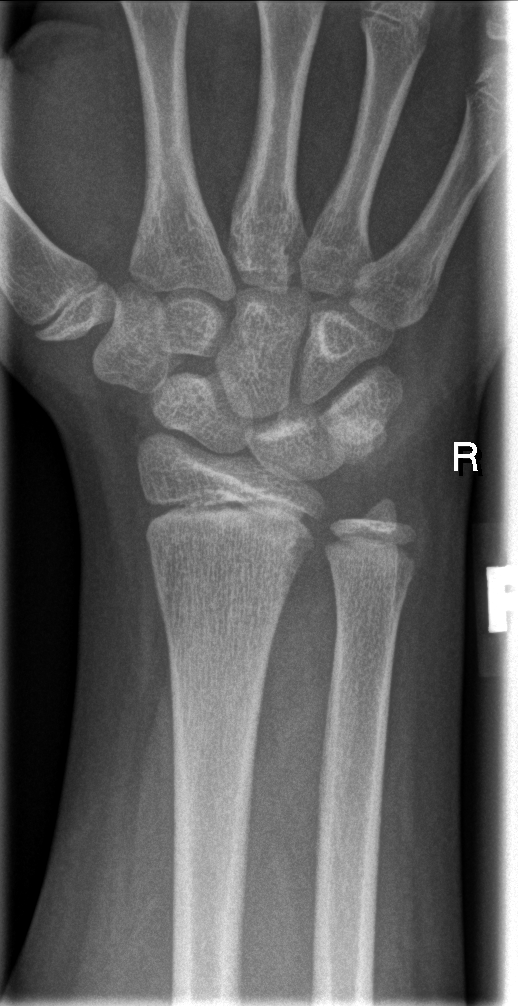
Right wrist XR, posteroanterior, 10.3-year-old girl:
No Fx annotated.